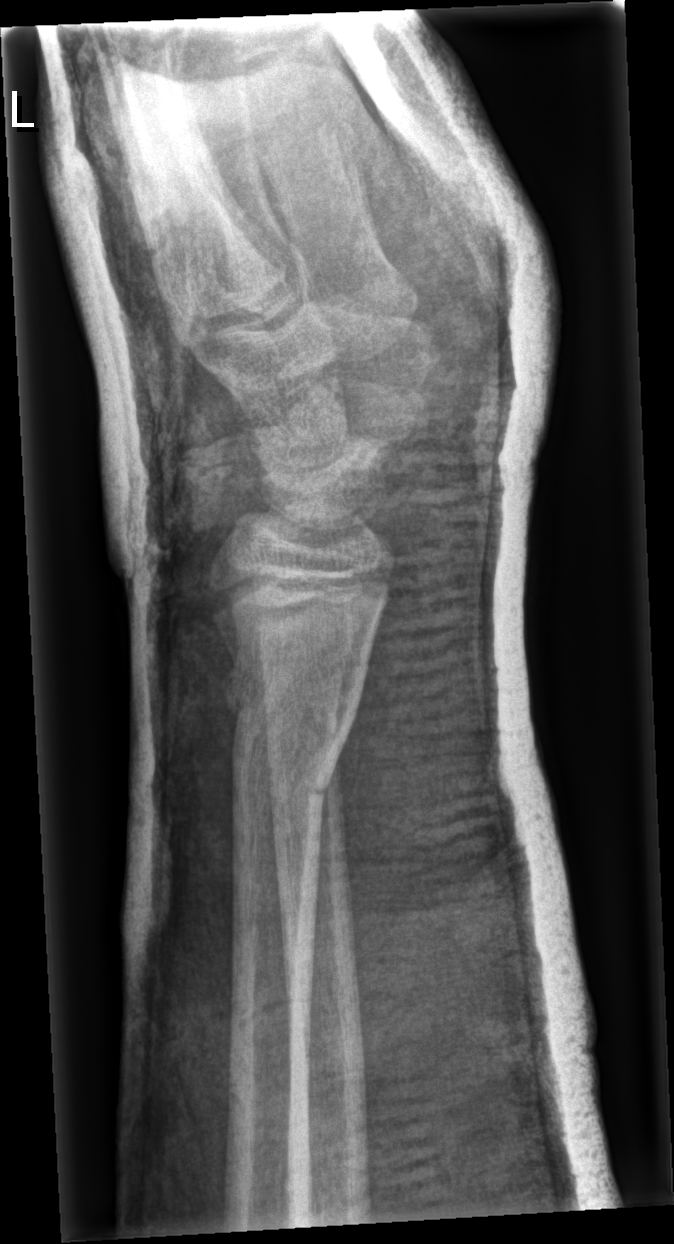
L wrist X-ray; lat projection; in cast; detector: Siemens; 97.1 mm image width:
Boxes as x1,y1,x2,y2 (top-left / bottom-right, pixel units).
AO/OTA classification: 23r-M/3.1.
Fracture — (226, 683, 369, 813).